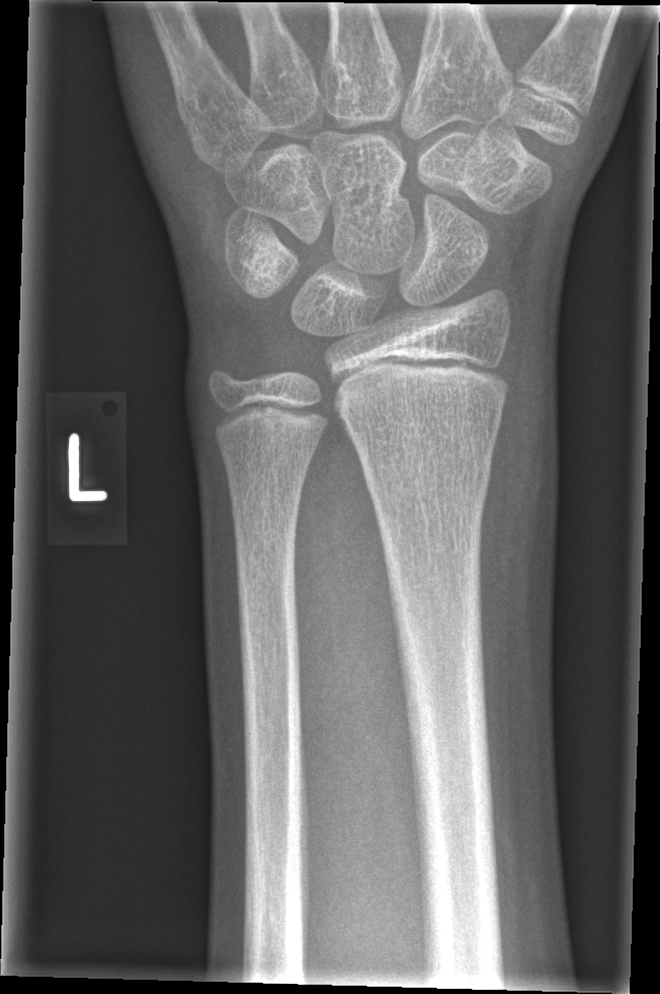 PA/AP projection, left wrist plain film, detector: Siemens
(bounding boxes in image-pixel xyxy)
Fracture: 1 @ (left=355, top=421, right=498, bottom=495)